Lt plain radiograph of the wrist · posteroanterior 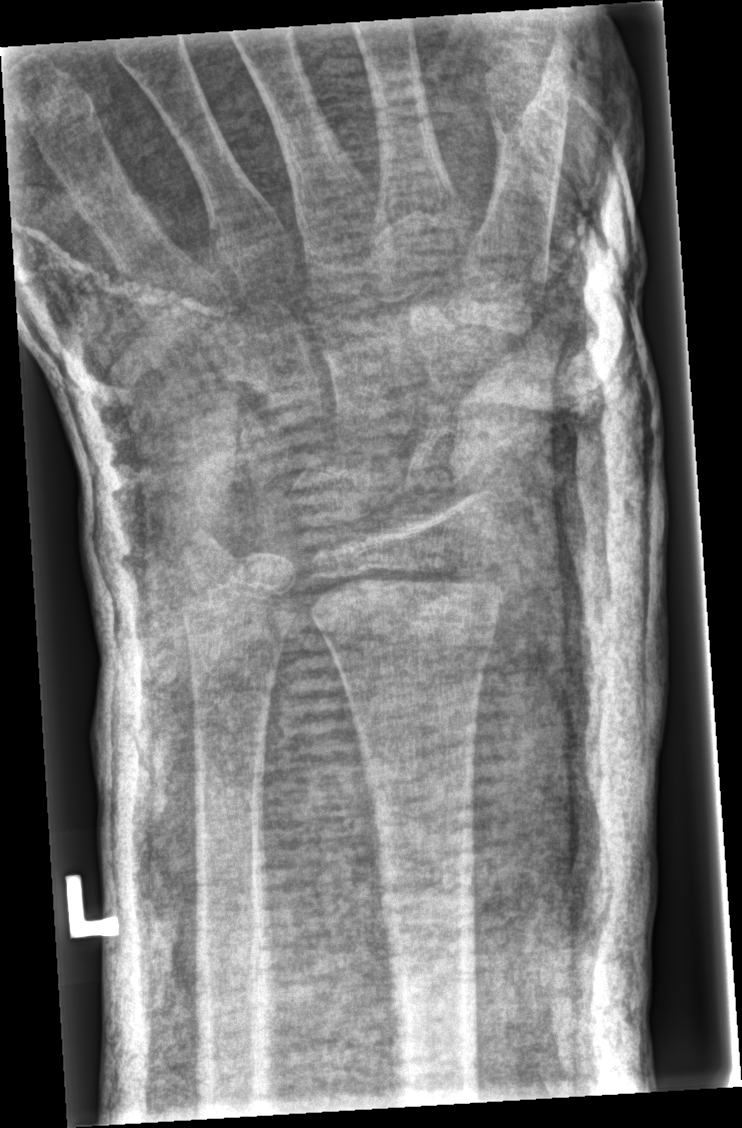

bone fracture = 2 @ (left=305, top=564, right=498, bottom=656); (left=172, top=517, right=239, bottom=578)
AO classification = 23r-E/2.1; 23u-E/7